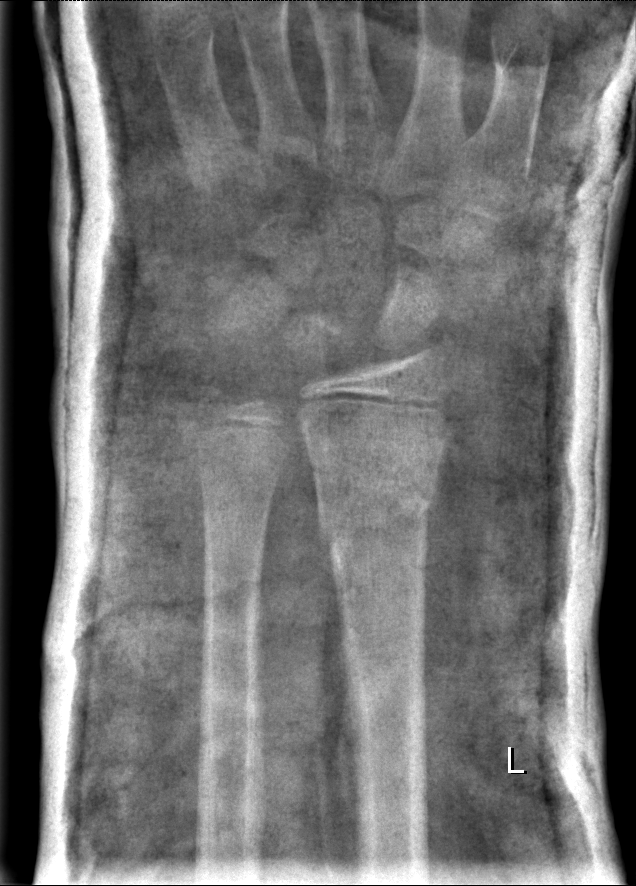

Frontal view | L wrist radiograph | Siemens | image size 636x886 —
Bounding boxes in image-pixel xyxy. Fx identified at bbox(312, 470, 443, 559).